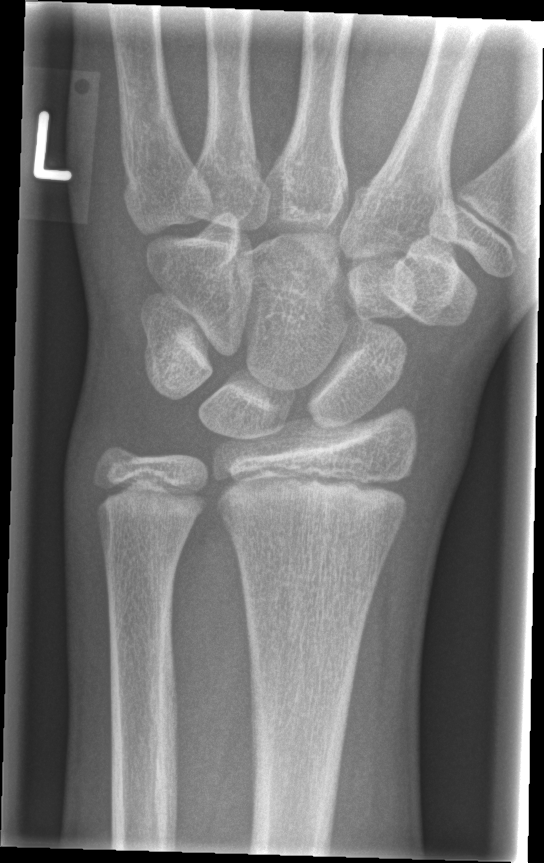

PA/AP view, L pediatric wrist radiograph, pediatric patient (male, age 13.3), presentation radiograph —
FINDINGS — Fracture: none labeled.